PA/AP; Lt pediatric wrist radiograph: 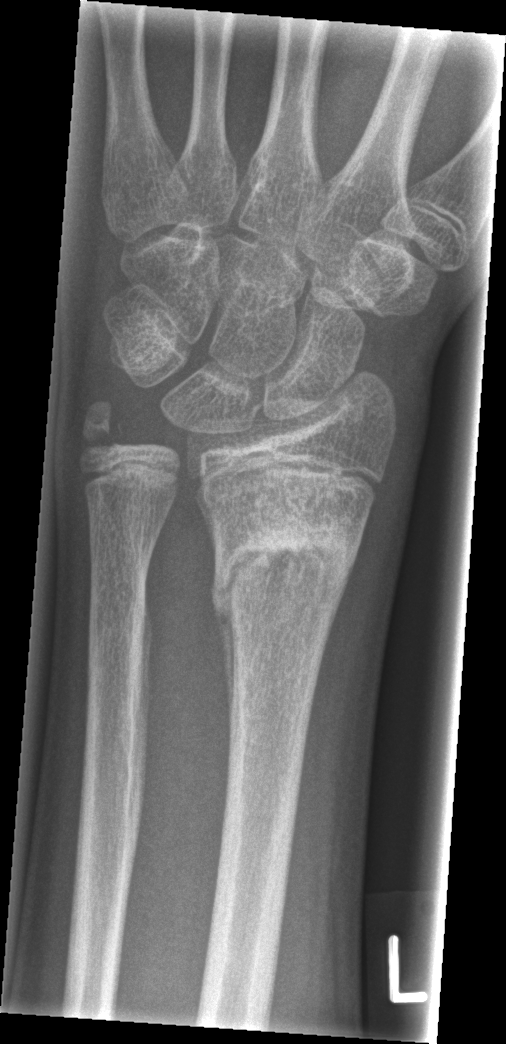

Findings: (coordinates are [x1, y1, x2, y2] in image pixels) AO/OTA classification: 23r-M/3.1; 23u-M/2.1; 23u-E/7. Decreased bone density (osteopenia). Periosteal thickening — bbox(131, 593, 153, 849), bbox(211, 583, 237, 720). Fx — bbox(211, 519, 355, 628), bbox(77, 396, 122, 462).